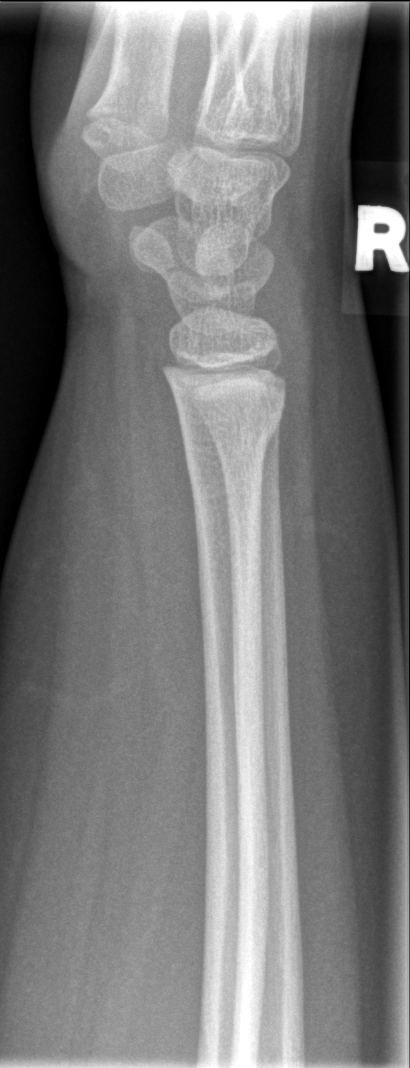
Right wrist plain radiograph of the wrist | lateral view | 410 x 1068 px —
(pixel coordinates, top-left origin, xyxy)
AO code = 23r-M/2.1
Bone fracture = 176 387 287 472